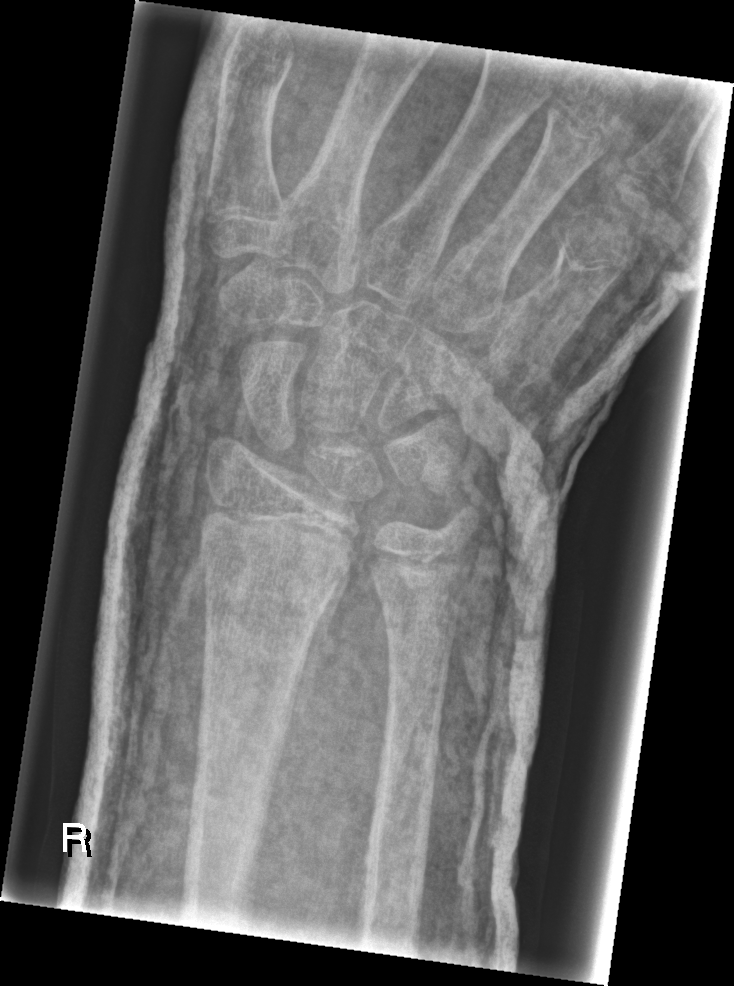 Rt pediatric wrist radiograph · PA/AP view · age 9.8 y, female · cast in situ · acquired on Siemens · 734 by 986 pixels
Fracture = present but not clearly seen in this view